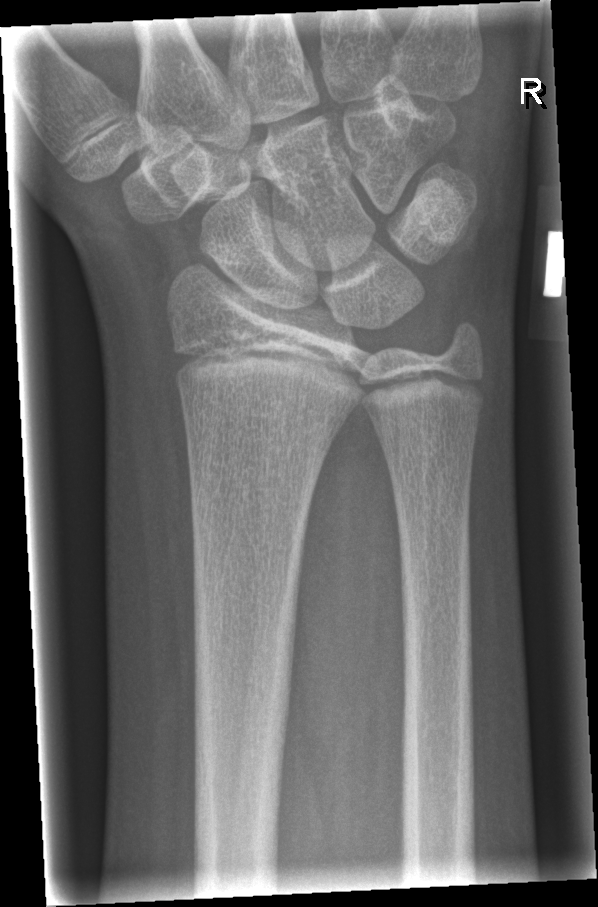 Rt wrist radiograph | posteroanterior | index exam | image 86.1 mm wide:
FINDINGS — No fracture annotation.